R wrist XR | lat | cast present —
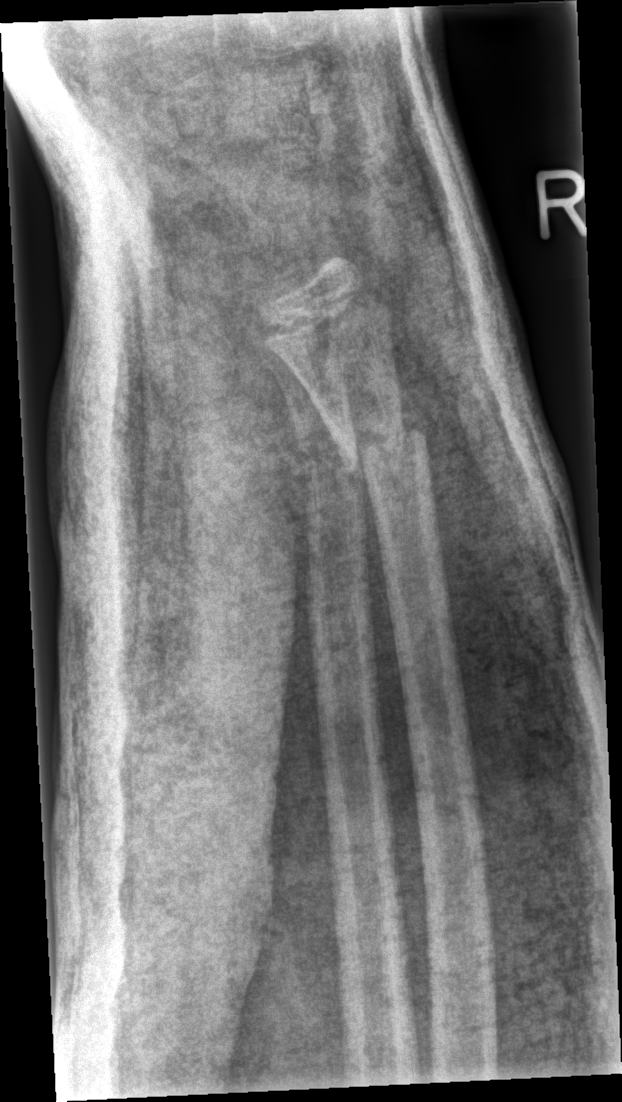 Two bone fractures at (left=339, top=416, right=430, bottom=485), (left=292, top=430, right=366, bottom=485).